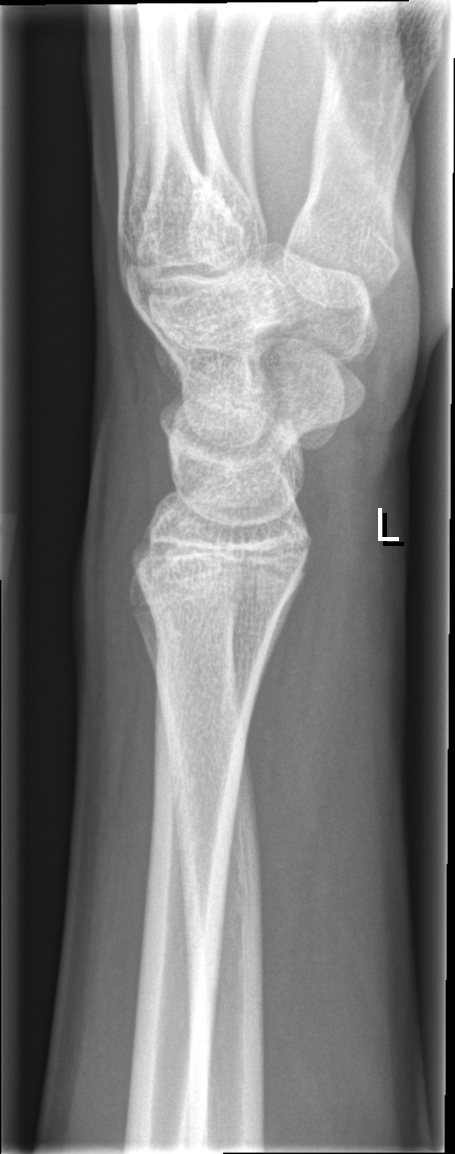
Left wrist pediatric wrist radiograph · lateral · subsequent exam · image 65.5 mm wide · 455 x 1154 px:
Pixel coordinates, top-left origin, xyxy.
Bone fracture identified at <135,562>-<294,669>.
AO/OTA classification: 23r-M/2.1; 23u-E/7.